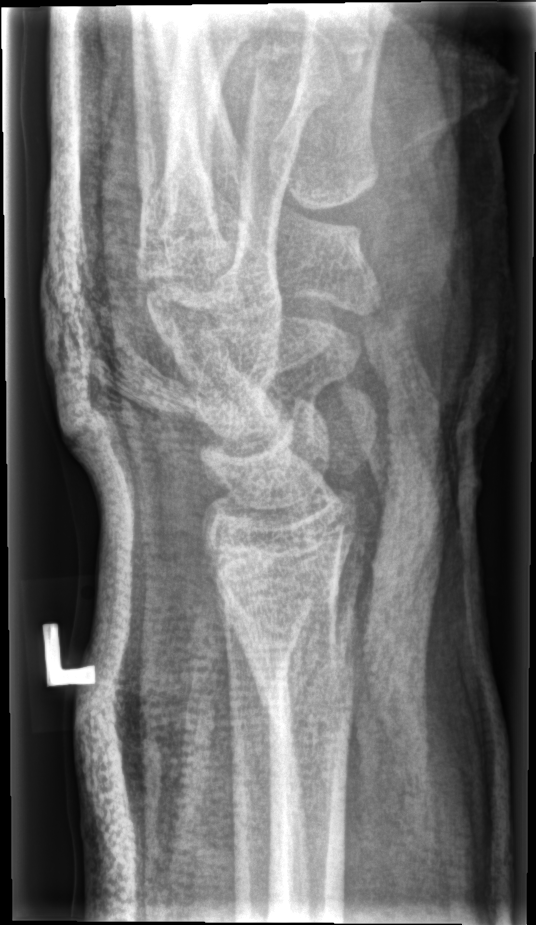

L wrist plain film · lateral · age 16 y, male · follow-up study:
Bone fracture — <256,594>-<361,727>.
Fracture classified AO/OTA 23r-M/3.1.